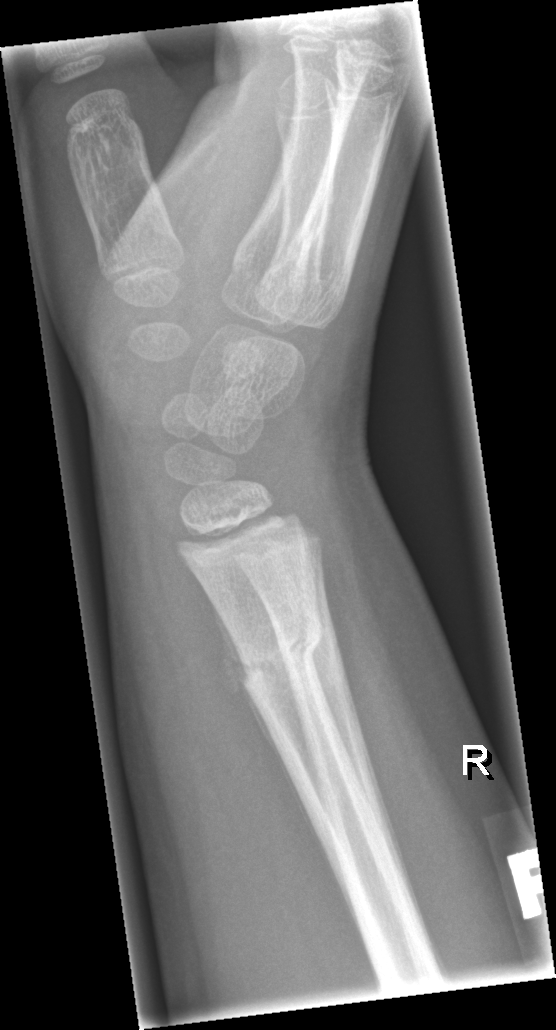 Right wrist pediatric wrist radiograph, lateral view, 556x1030
osteopenia: present
periostealreaction: 1 @ bbox(213, 601, 335, 873)
fracture: 1 @ bbox(228, 619, 325, 696)